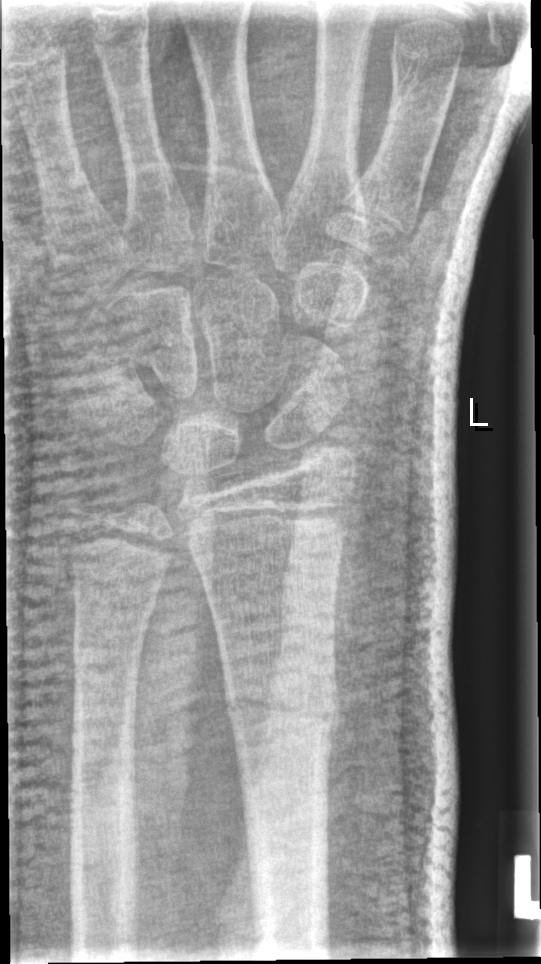

Frontal projection, L wrist plain film, follow-up —
(pixel coordinates, top-left origin, xyxy)
Fracture = 1 @ [224, 667, 340, 759]